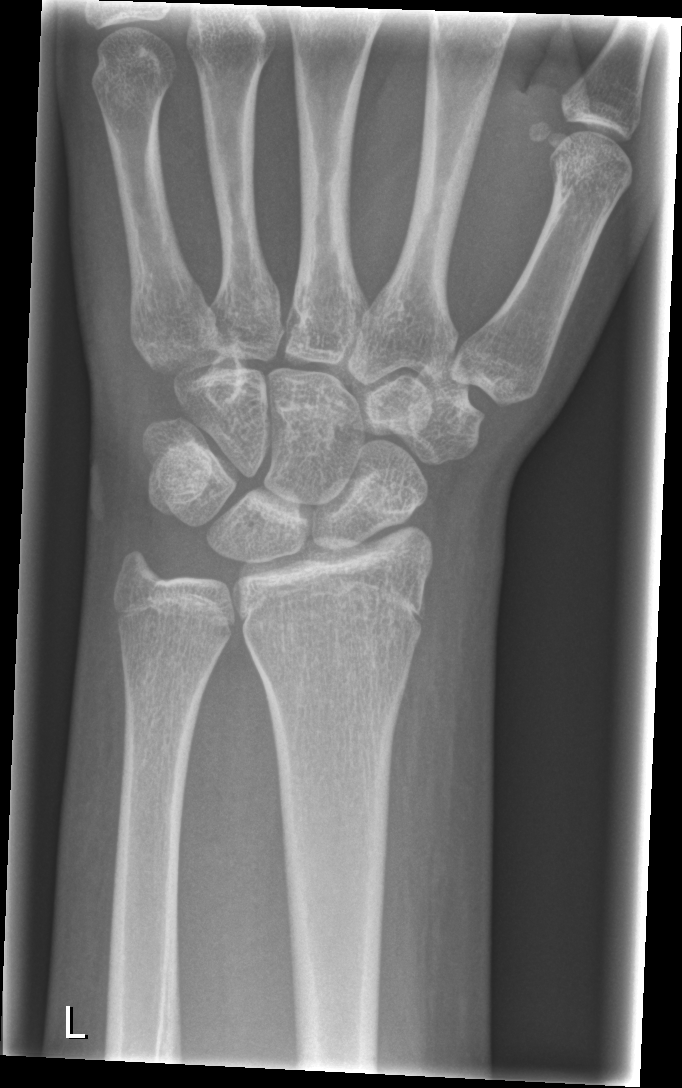

L wrist plain film, AP projection —
Q: Locate any fractures.
A: Fracture present, but no bounding box because it is not clearly seen in this view
Q: AO code?
A: AO/OTA classification: 23r-M/2.1